Posteroanterior; R plain radiograph of the wrist; pediatric patient (boy, age 5.2); initial study:
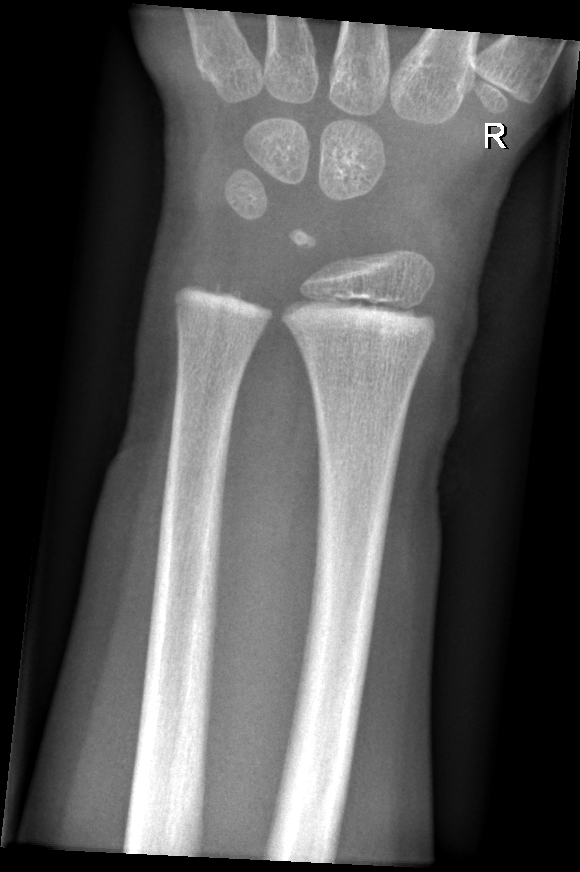
Findings: No fracture annotation.